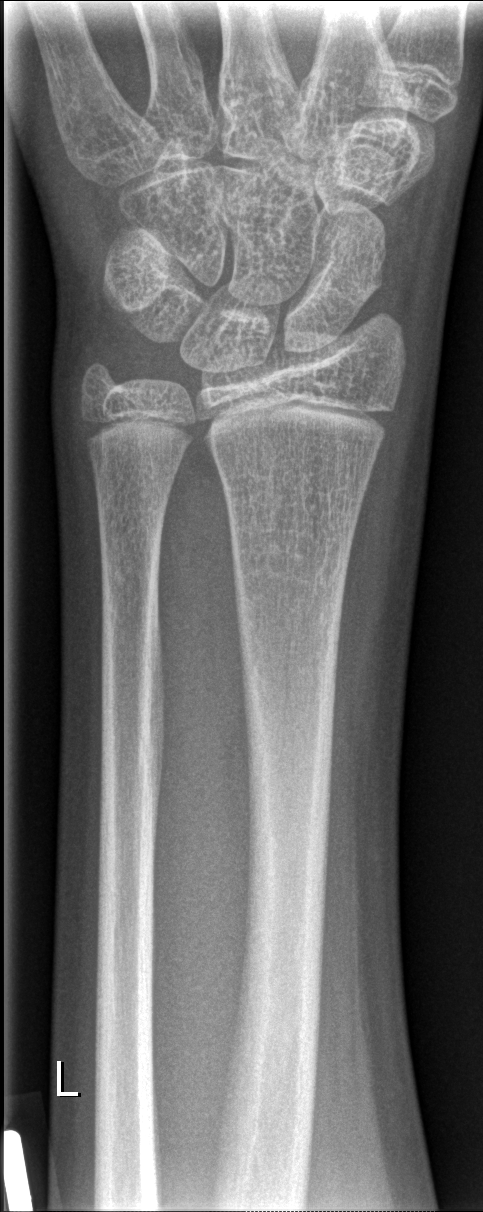
Left wrist XR, PA/AP, index exam
  fracture: none labeled